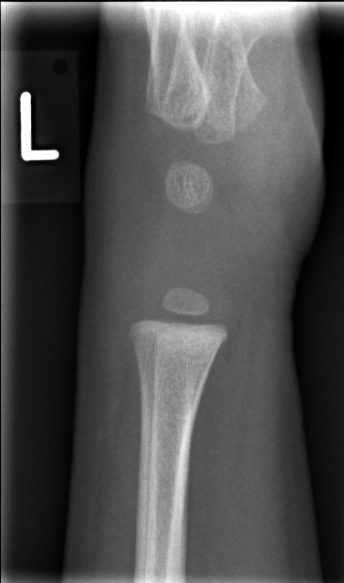

Lat · left wrist X-ray · age 2.1 y, boy · initial study · image width 49.5 mm:
FINDINGS — No fracture annotation.